Frontal projection · Lt wrist X-ray · 8.3-year-old female · in cast.

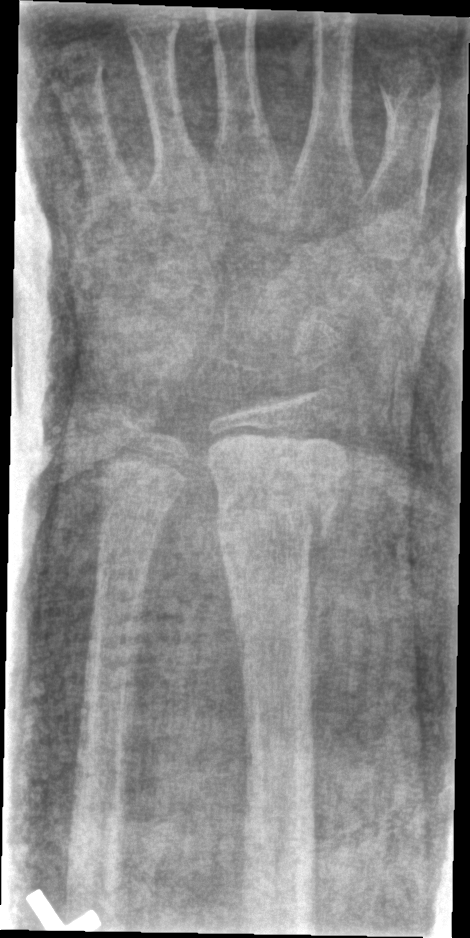
AO/OTA = 23-M/3.1; 23u-M/2.1
Fx = (211, 487, 337, 551)